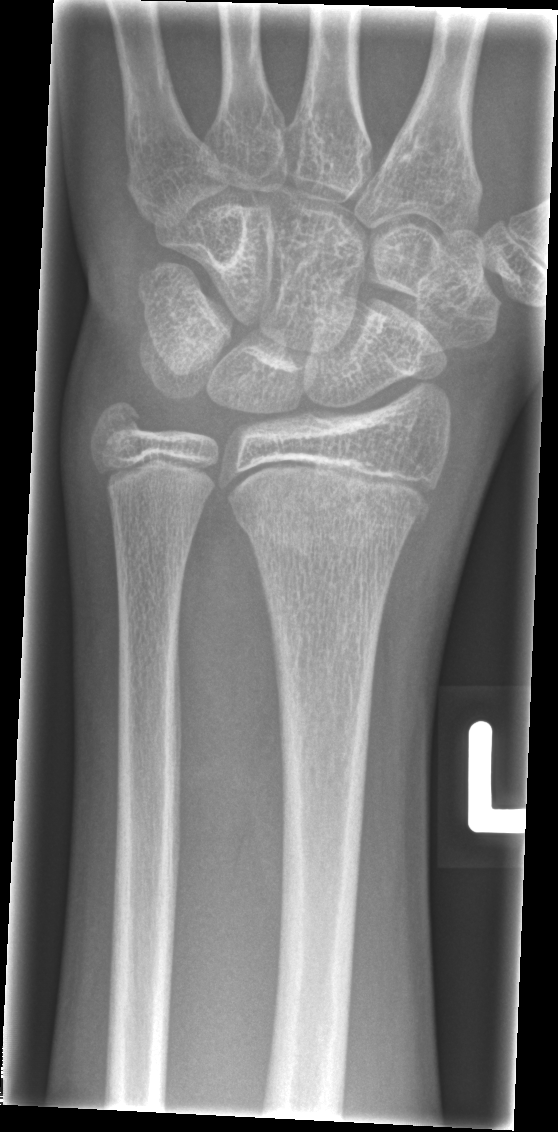 AP projection | L wrist XR | acquired on Siemens:
Q: AO code?
A: AO code 23r-E/2.1; 23u-E/7
Q: Fracture present?
A: Bone fractures — bbox(228, 470, 433, 553); bbox(89, 397, 153, 453)